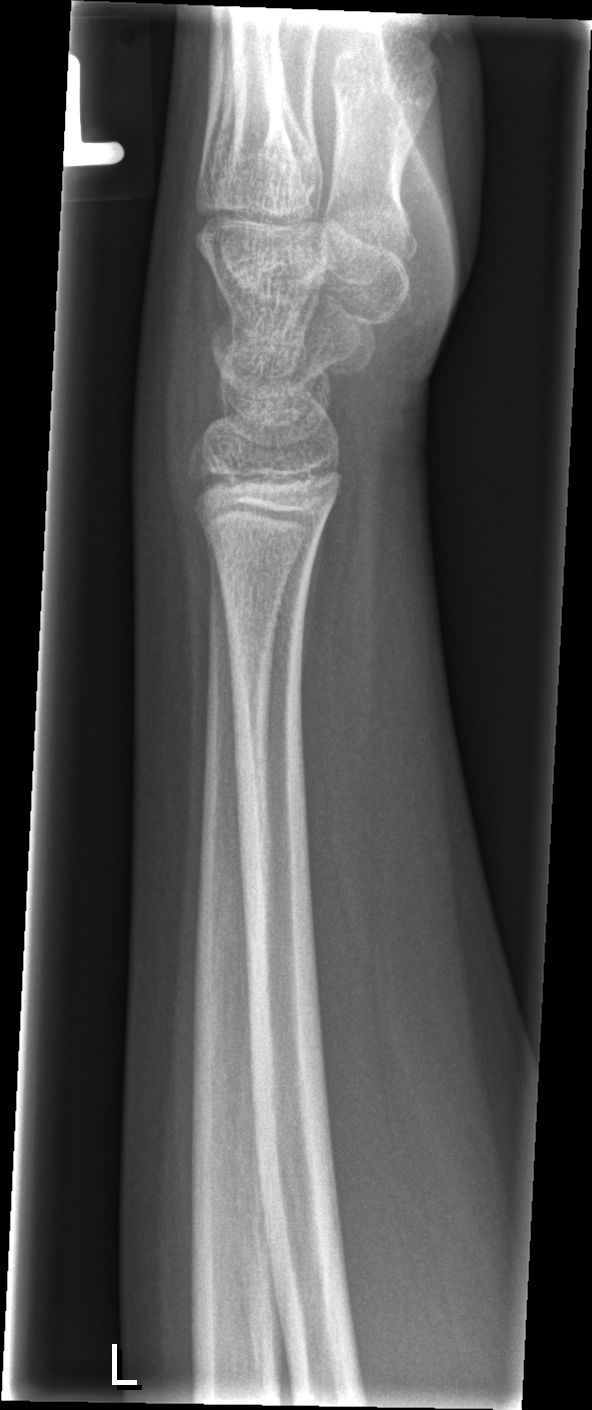

Lateral view; left wrist plain radiograph of the wrist; pediatric patient (boy, age 13); presentation radiograph; findings marked uncertain by the reading radiologist; acquired on Siemens.
Fx: none.